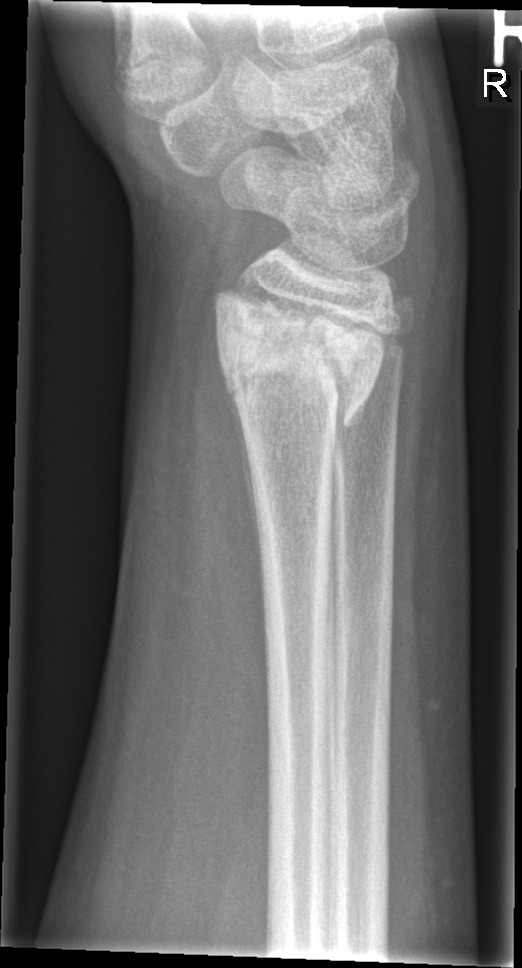
Lat · R wrist plain film · follow-up study.
- AO code 23r-M/3.1; 23u-E/7.
- Bone fracture identified at (210, 285, 391, 432).
- Periosteal new bone — (218, 357, 260, 581).